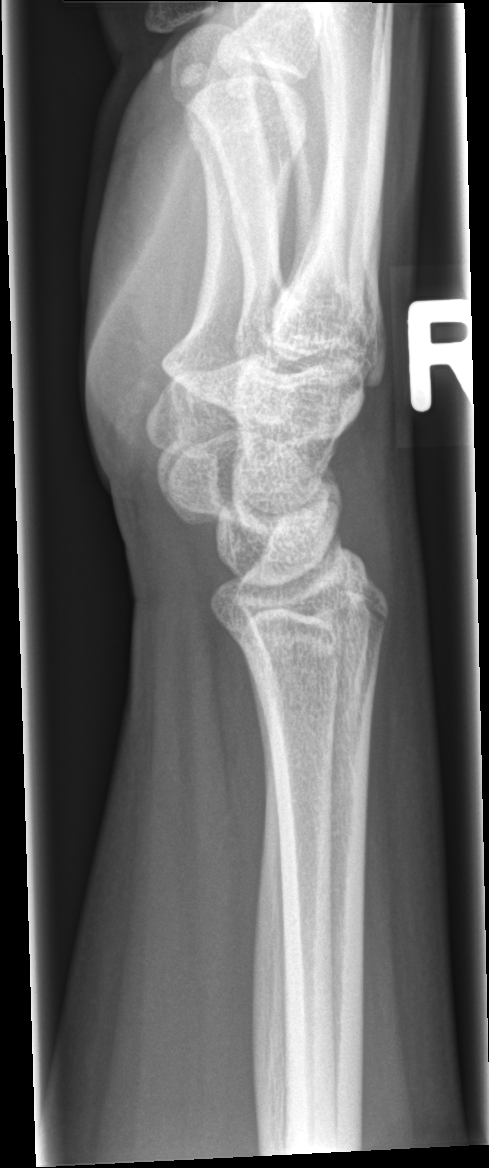 Right wrist pediatric wrist radiograph, lateral, index exam —
Q: Fracture present?
A: No fracture bounding box